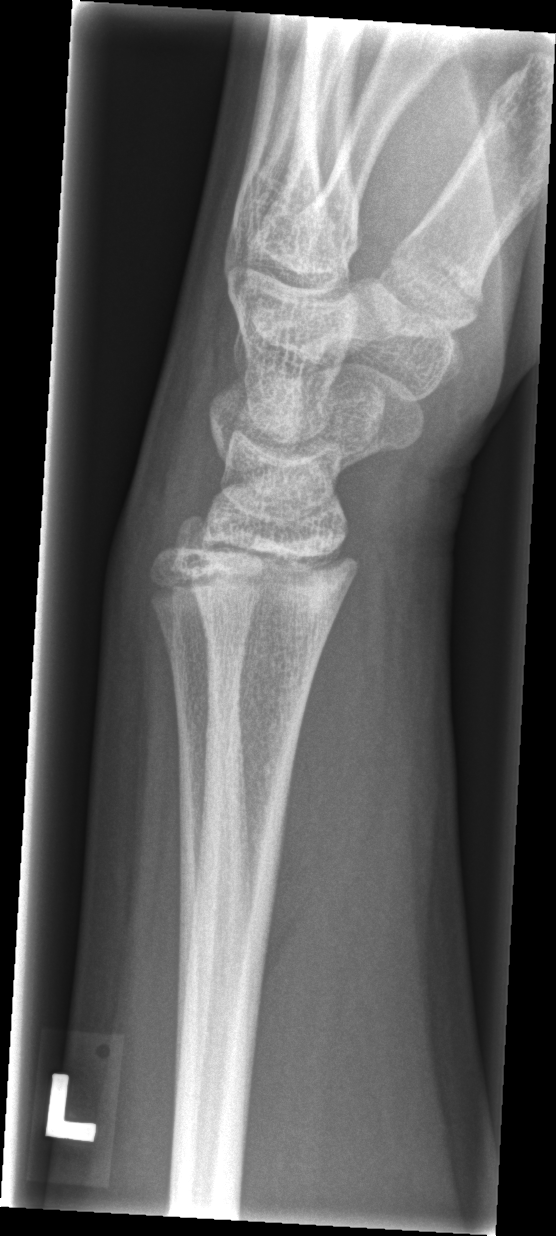 Lt wrist X-ray; lat; age 13.7 y, boy; equivocal findings; 556 by 1236 pixels
Pixel coordinates, top-left origin, xyxy. Fracture classified AO/OTA 23r-E/2.1. Bone fracture: 183 535 362 646. One positive pronator fat-pad sign at 259 537 395 988.